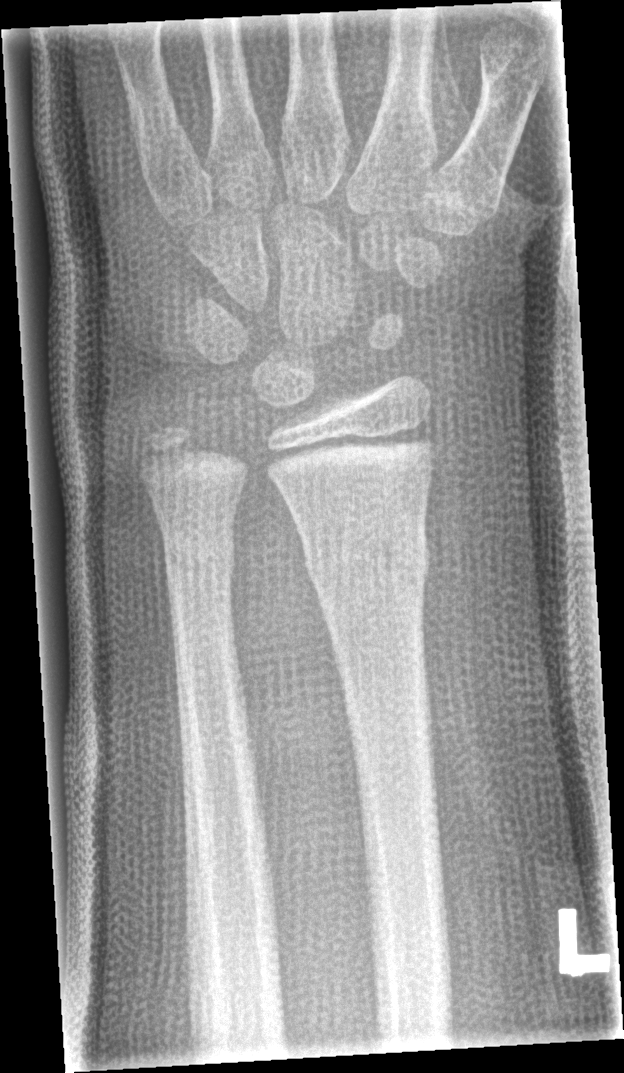

PA/AP projection | L plain radiograph of the wrist | age 8.5 y, male | cast present
Fracture identified at 300,530,433,588 | 159,540,241,589.
AO/OTA classification: 23-M/2.1.